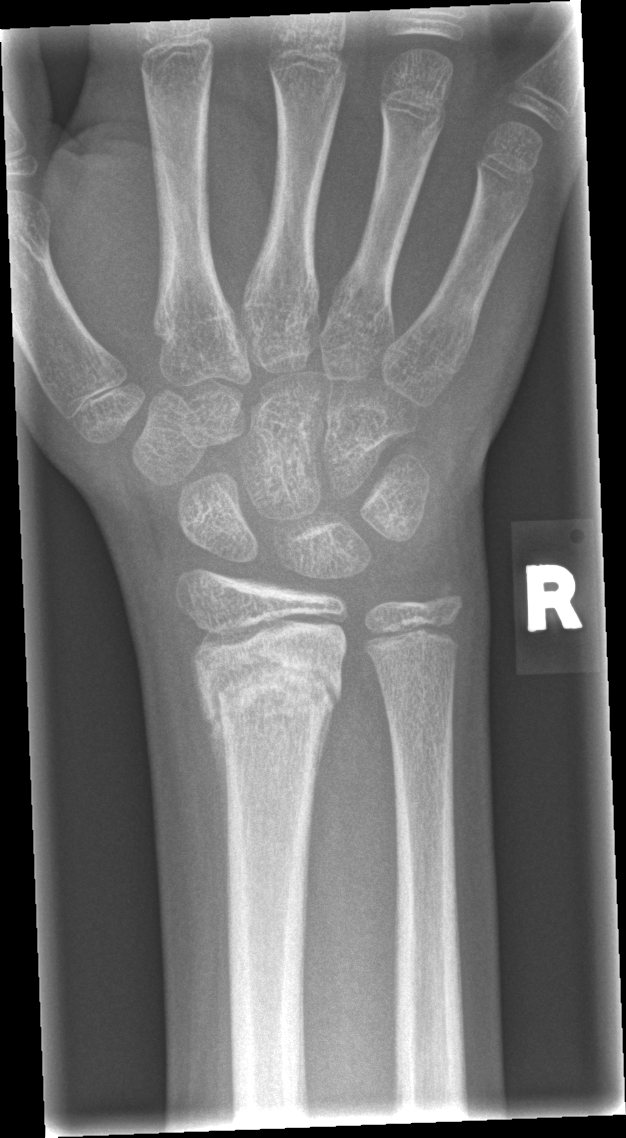
Right wrist pediatric wrist radiograph; AP projection; detector: Siemens
Findings: (bounding boxes in image-pixel xyxy) Two Fx at (left=192, top=649, right=346, bottom=743); (left=419, top=574, right=471, bottom=631). Periosteal reaction: (left=191, top=667, right=230, bottom=875) (left=311, top=697, right=340, bottom=801).